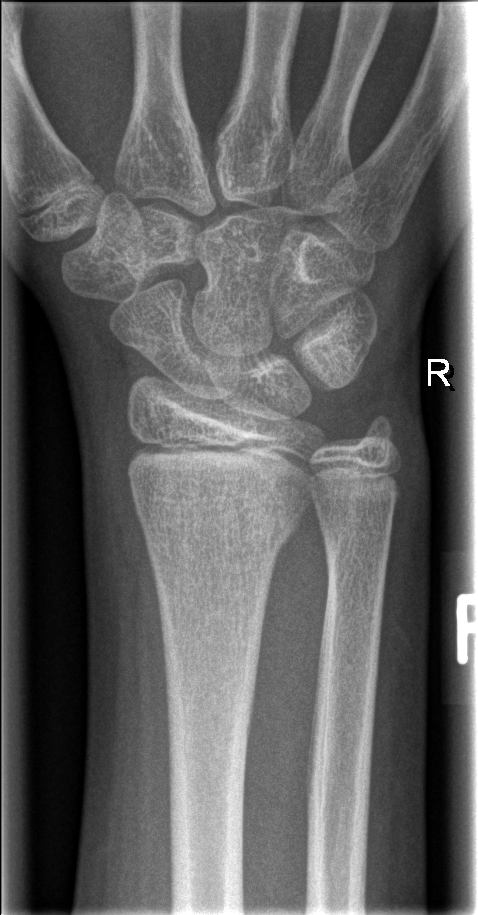 Rt wrist radiograph, posteroanterior, Siemens
FINDINGS — One bone fracture at [x1=136, y1=474, x2=298, y2=556].